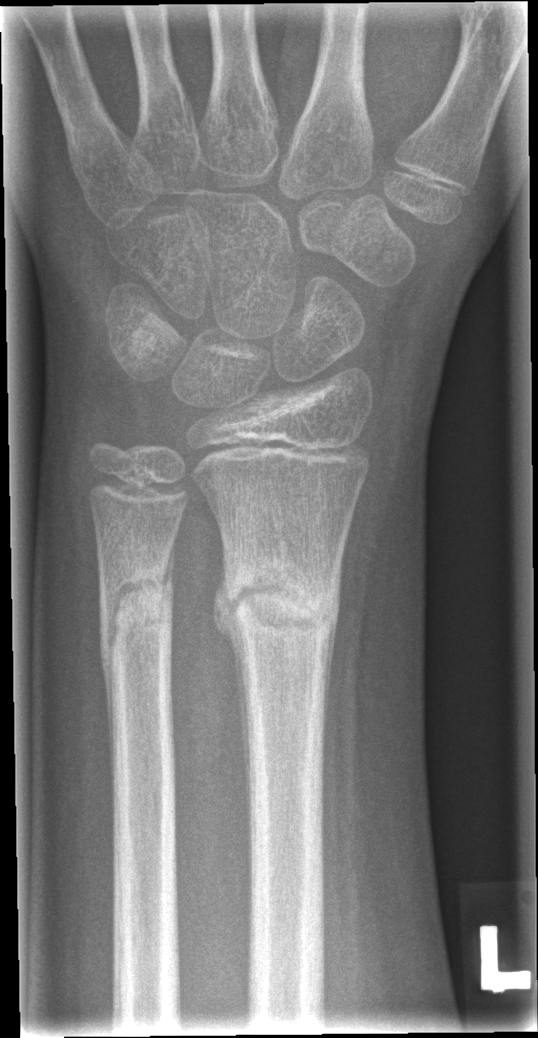 PA | left pediatric wrist radiograph | 10.3-year-old boy
Findings: (pixel coordinates, top-left origin, xyxy) Fx identified at bbox(216, 529, 344, 661); bbox(91, 554, 179, 666). Periosteal reaction identified at bbox(212, 553, 254, 877) bbox(162, 531, 177, 601).